PA/AP view · R wrist X-ray · 10-year-old female · initial study · Siemens:
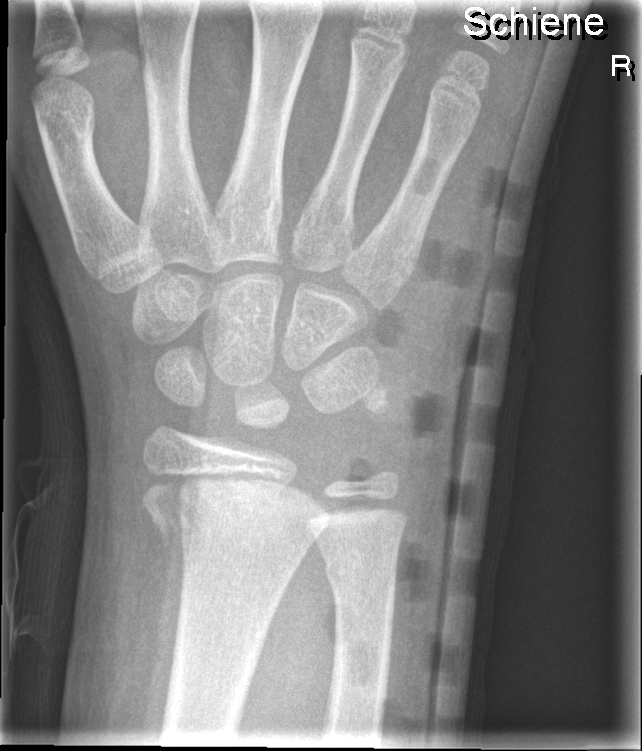

AO/OTA classification: 23r-E/2.1; 23u-M/2.1. Fractures — [x1=138, y1=460, x2=332, y2=547] [x1=315, y1=543, x2=402, y2=606].